Posteroanterior · left pediatric wrist radiograph · 6.7-year-old female · Siemens.

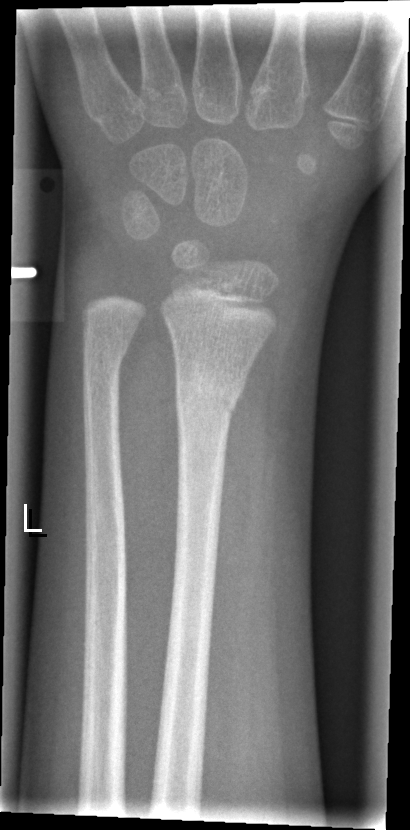 Findings: Two bone fractures at [x1=173, y1=364, x2=246, y2=422], [x1=79, y1=334, x2=130, y2=372].